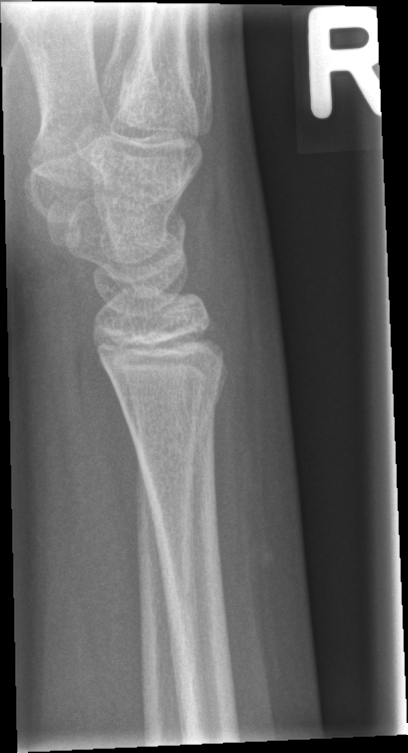

Rt pediatric wrist radiograph, lateral projection:
bone fracture: 1 @ (left=111, top=367, right=229, bottom=439)
AO classification: 23r-M/2.1